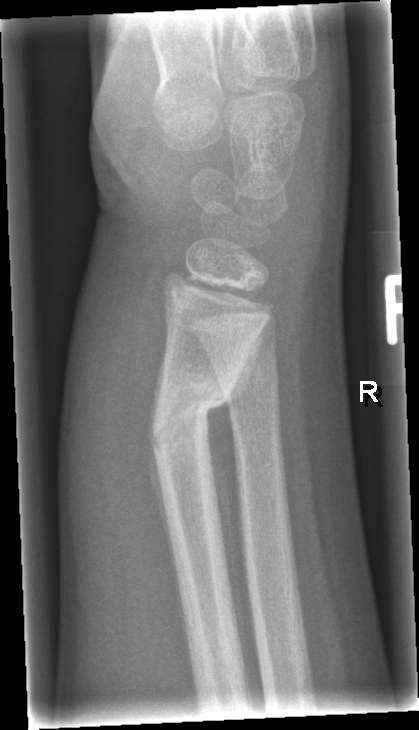 Lat, right pediatric wrist radiograph, 6.6-year-old girl, Siemens, 419 x 730 px
Decreased bone density (osteopenia).
Fx identified at 147,373,240,470.
Fracture classified AO/OTA 23r-M/3.1; 23u-M/2.1.
Periosteal new bone identified at 203,327,263,689
  148,339,191,662.